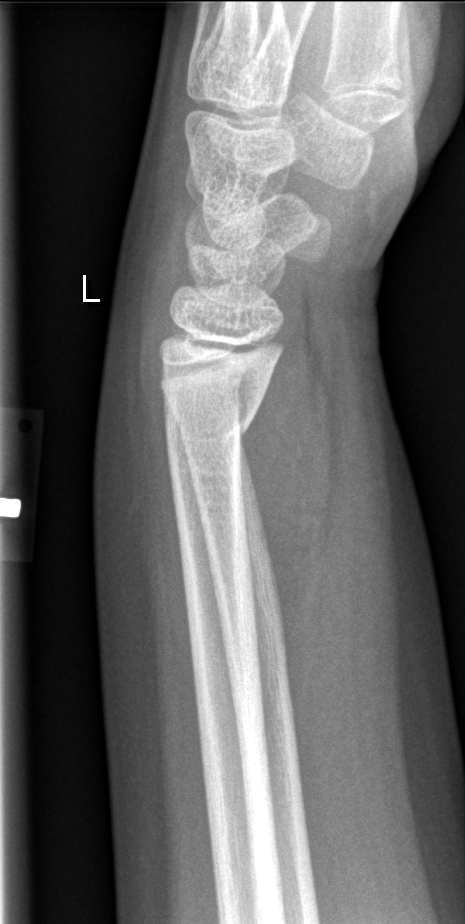

L wrist radiograph · lat · girl, 8.5 yo · detector: Siemens —
FINDINGS — (boxes as x1,y1,x2,y2 (top-left / bottom-right, pixel units)) One Fx at [164, 401, 261, 447]. AO/OTA classification: 23r-M/2.1. Positive pronator fat-pad sign identified at [241, 317, 340, 669].